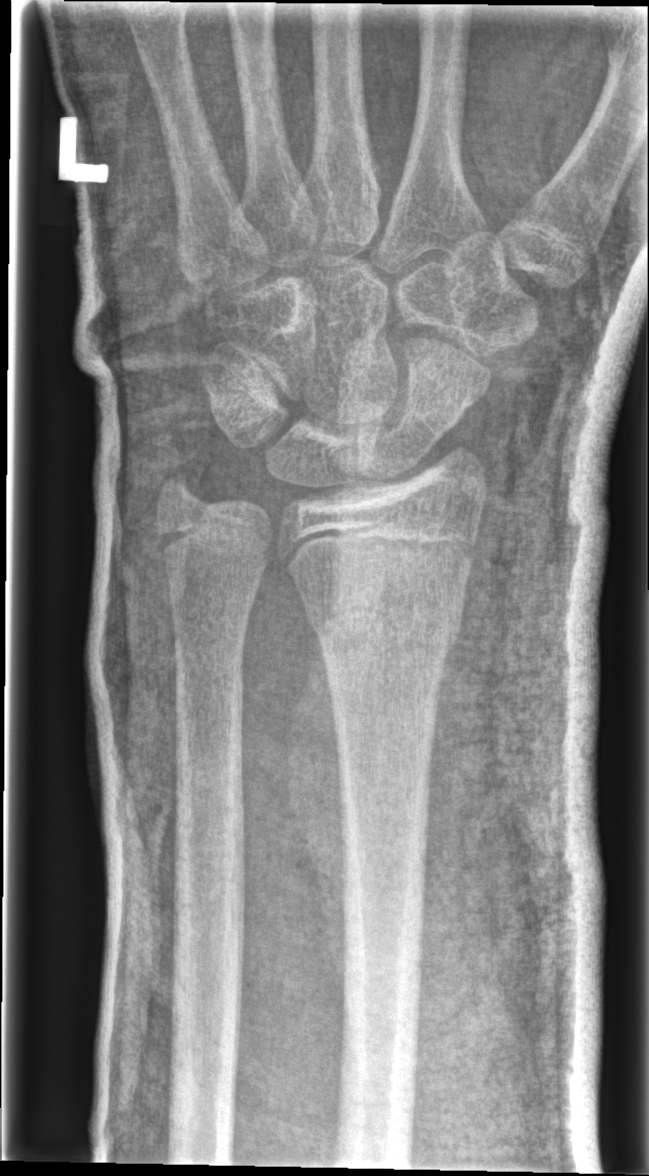 Frontal | Lt wrist radiograph | cast in situ:
Q: What is the AO/OTA classification?
A: AO code 23r-M/3.1; 23u-E/7
Q: Fracture present?
A: One fracture at [x1=298, y1=580, x2=469, y2=668]